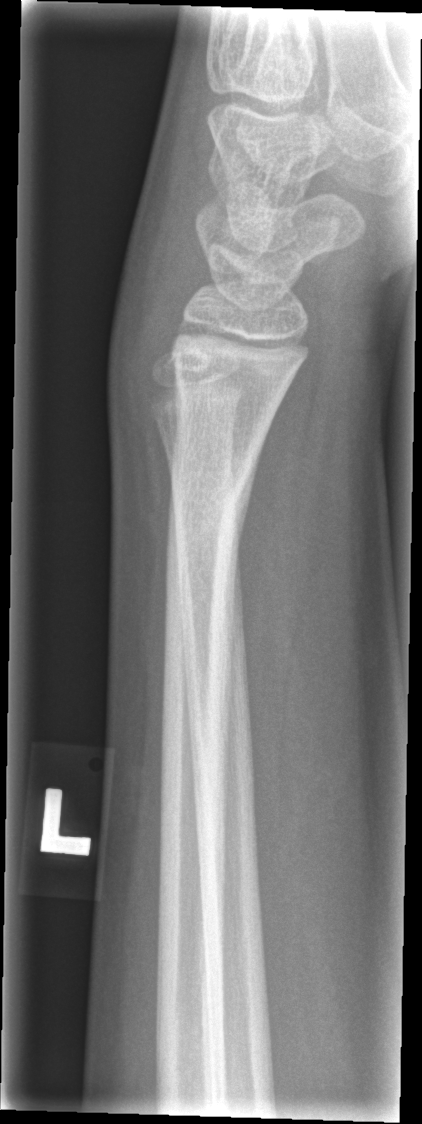 Lat | left wrist plain radiograph of the wrist | subsequent exam
• Periosteal thickening — [224, 448, 262, 734].
• One fracture at [160, 460, 260, 566].